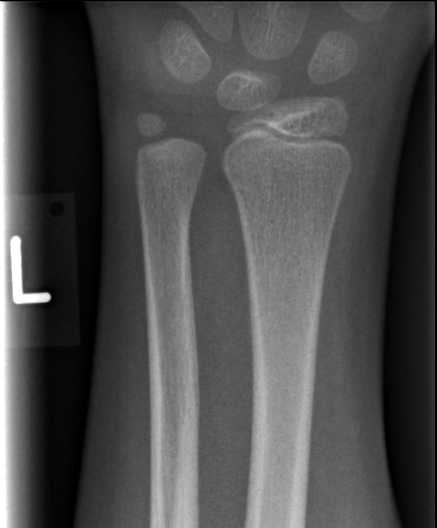 Frontal | left wrist plain radiograph of the wrist | 7.4-year-old female.
Fracture: none labeled.